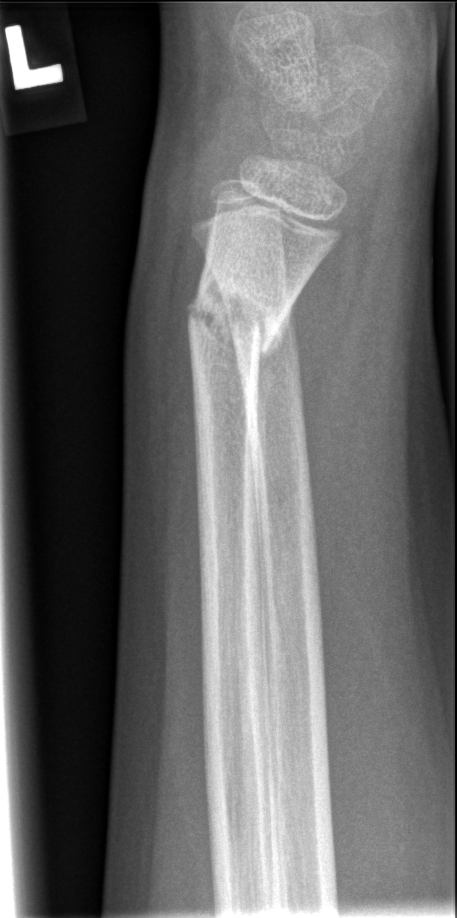

L pediatric wrist radiograph | lateral | 8.1y M.
* Coordinates are [x1, y1, x2, y2] in image pixels.
* Osteopenic.
* Fracture identified at 184 263 292 369.